Right wrist radiograph | lateral | presentation radiograph
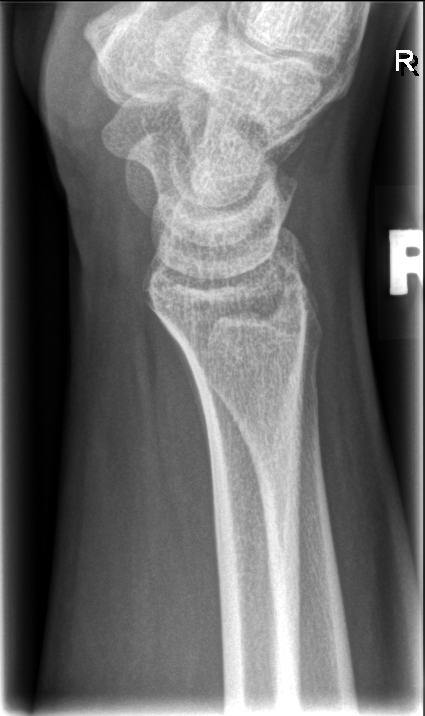 Fracture: none labeled.